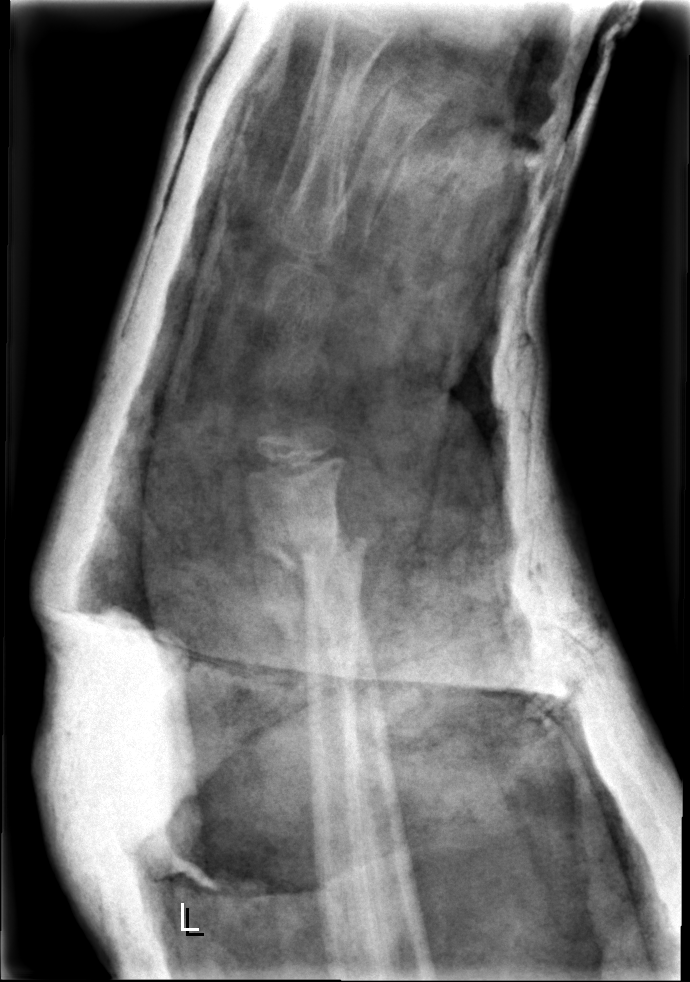 Lateral projection, Lt wrist plain film, cast in situ:
Fracture: bbox(251, 521, 372, 576).